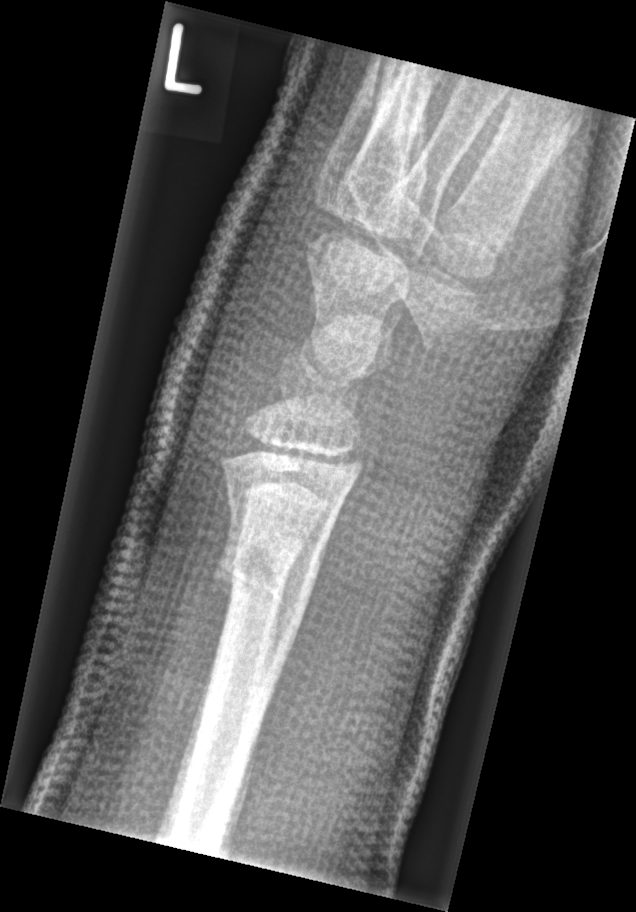 Left wrist XR · lat view · imaged through cast
fracture = [x1=208, y1=528, x2=325, y2=636]